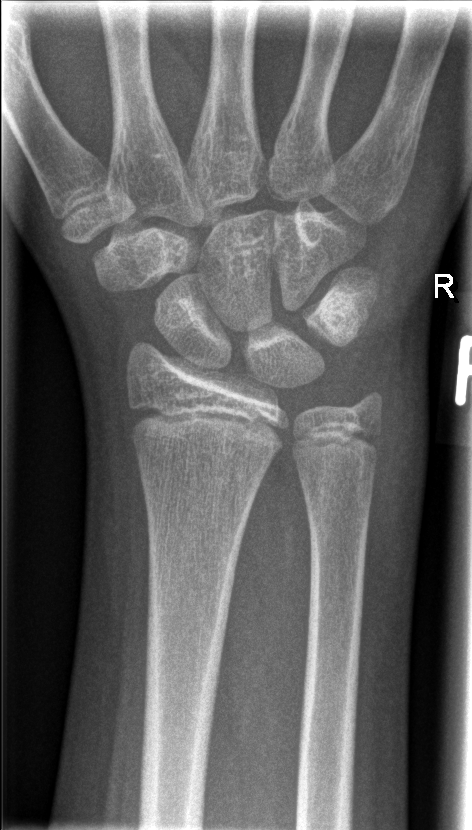
PA projection; R wrist radiograph; 11.4y F.
{"fracture": "none labeled"}